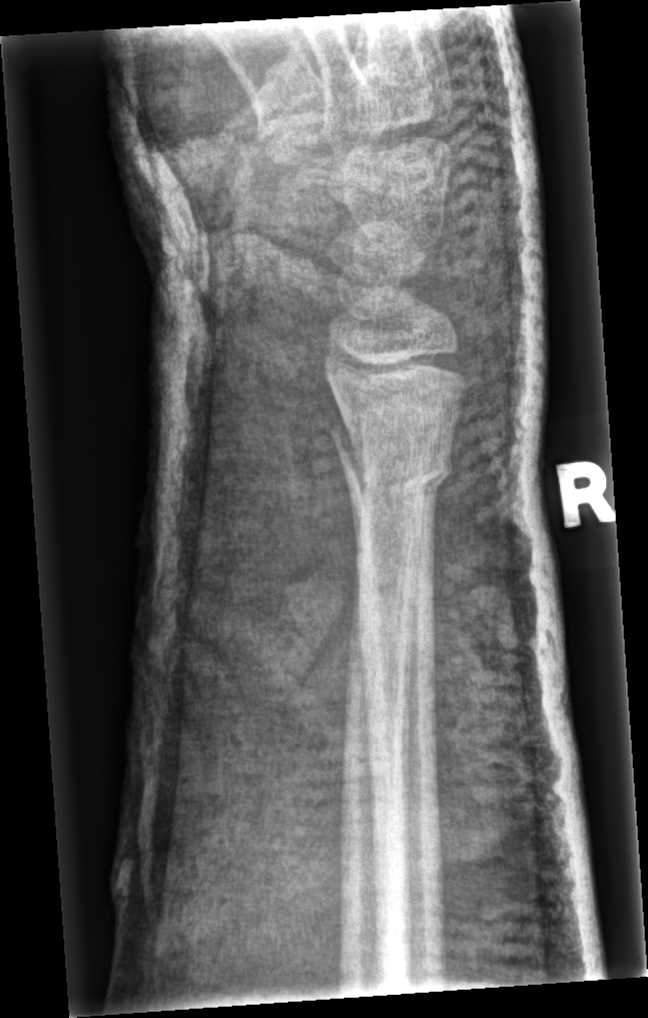
R wrist radiograph; lateral projection; imaged through cast; 93.3 mm image width:
* Bounding boxes in image-pixel xyxy.
* AO code 23r-M/3.1.
* Fracture — (left=330, top=417, right=456, bottom=502).